L wrist XR; lat view; findings marked uncertain by the reading radiologist; detector: Siemens. 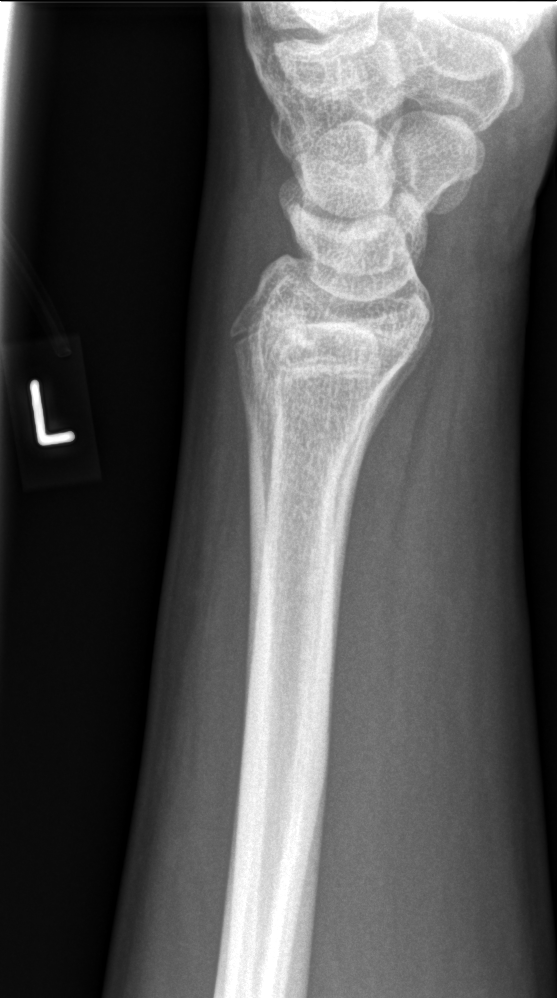
No fracture bounding box.